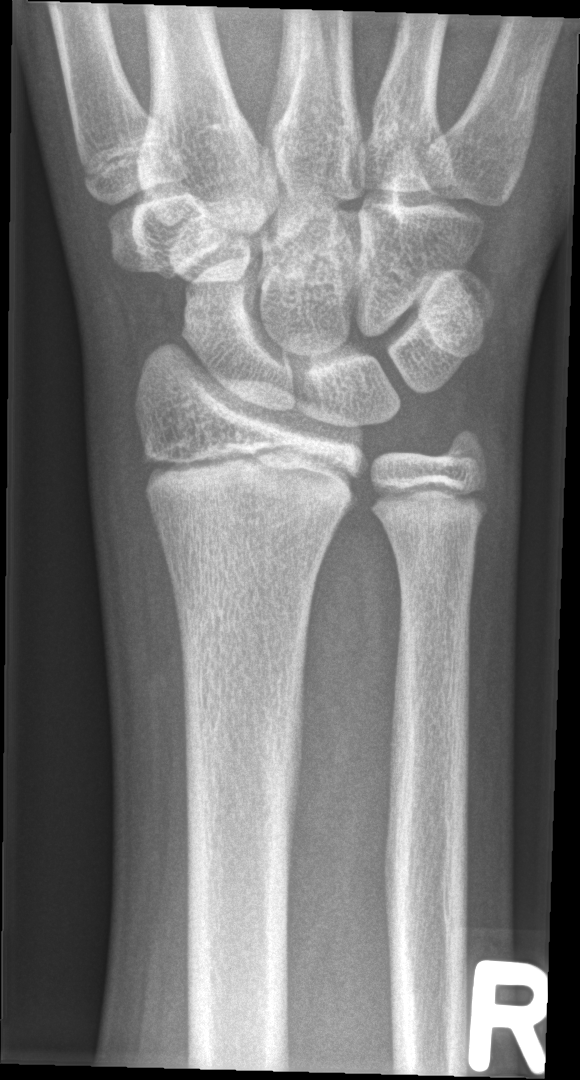

R wrist XR, frontal, acquired on Siemens.
Fracture: none labeled.